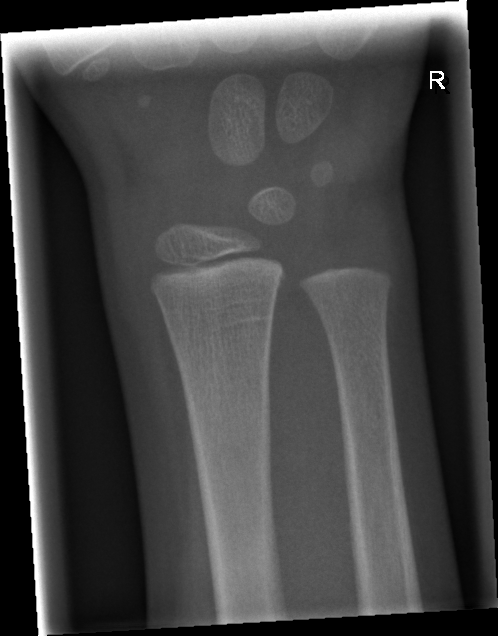 Right plain radiograph of the wrist, AP view, index exam, 498 x 636 px
{"fracture": "none labeled"}